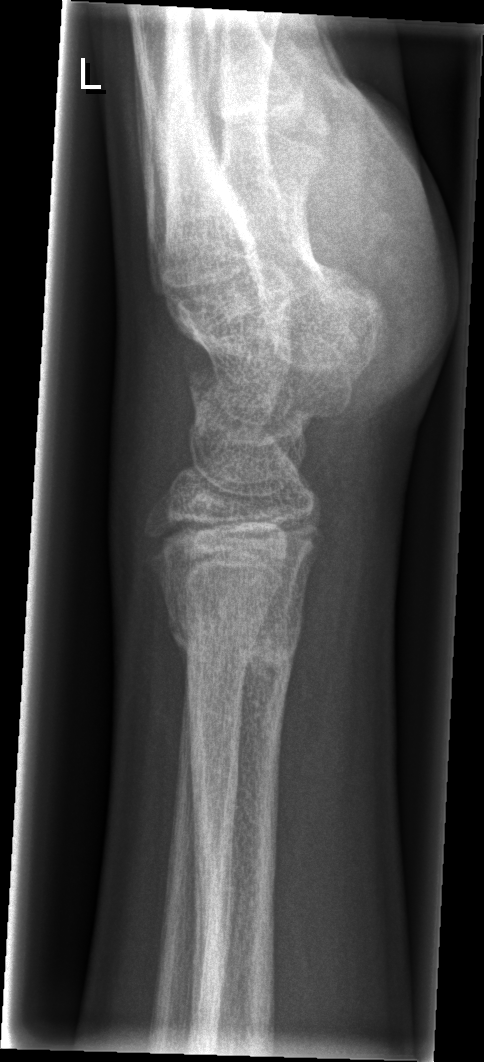 Lat | left wrist radiograph | 13.4y M | acquired on Siemens:
Q: Is there a fracture?
A: Fracture: (163, 599, 304, 683)
Q: Bone density?
A: Osteopenic